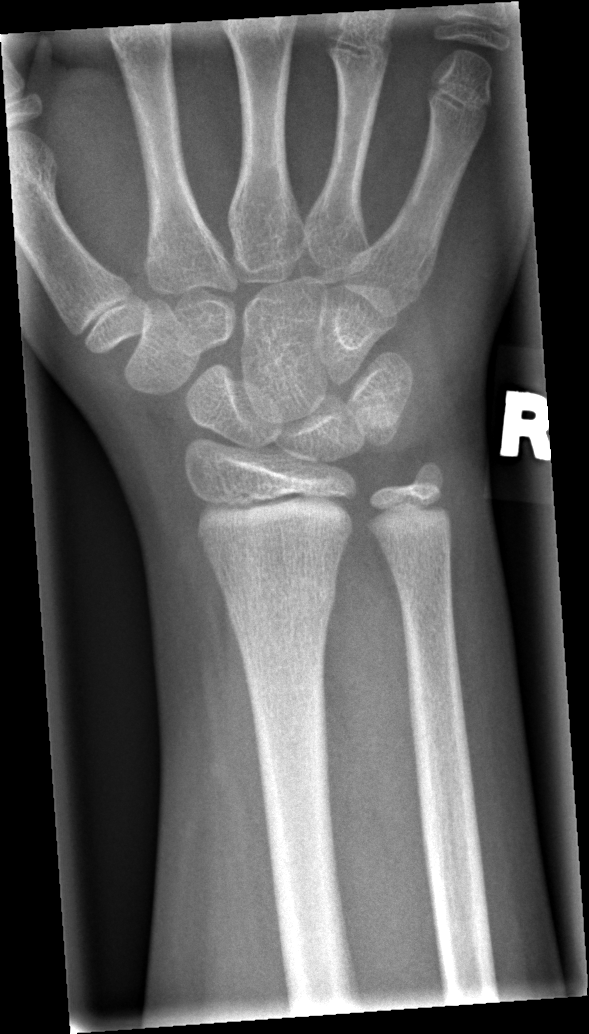 Frontal view; R wrist XR; 8.2-year-old girl:
fracture: 221,565,341,634
AO code: 23r-M/2.1